Lt plain radiograph of the wrist · AP view · pediatric patient (male, age 14.3) · imaged through cast · 516 by 944 pixels:

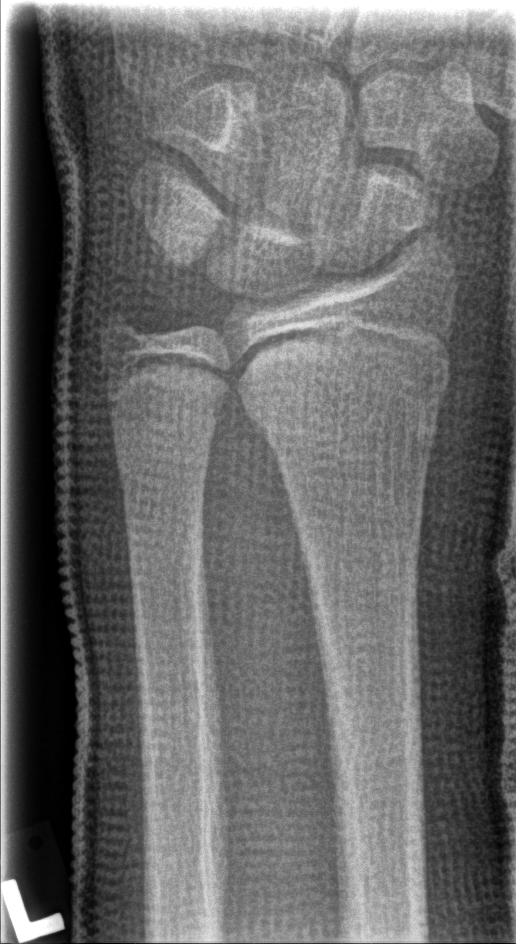
FINDINGS: Bone fracture: (left=249, top=381, right=449, bottom=462).